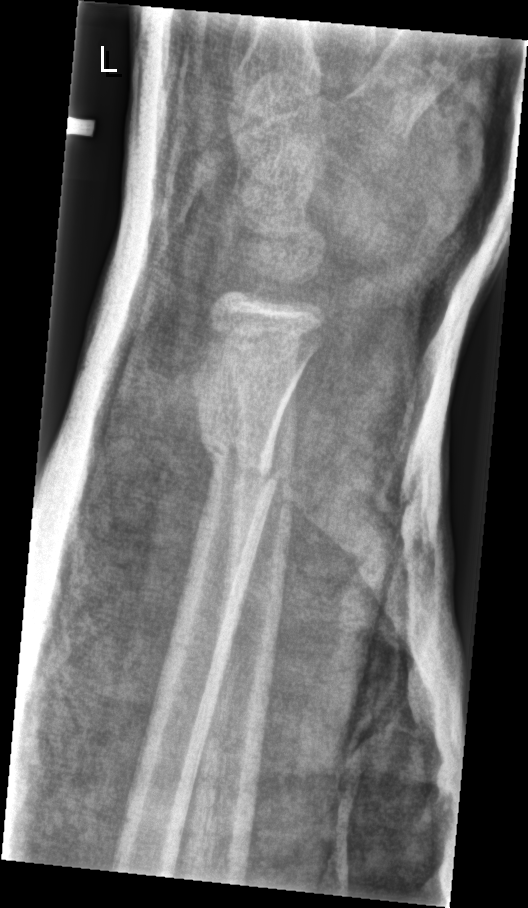 Lt wrist plain film | lat | 76.0 mm image width | image size 528x908:
FINDINGS: Fx: [x1=199, y1=431, x2=285, y2=499].